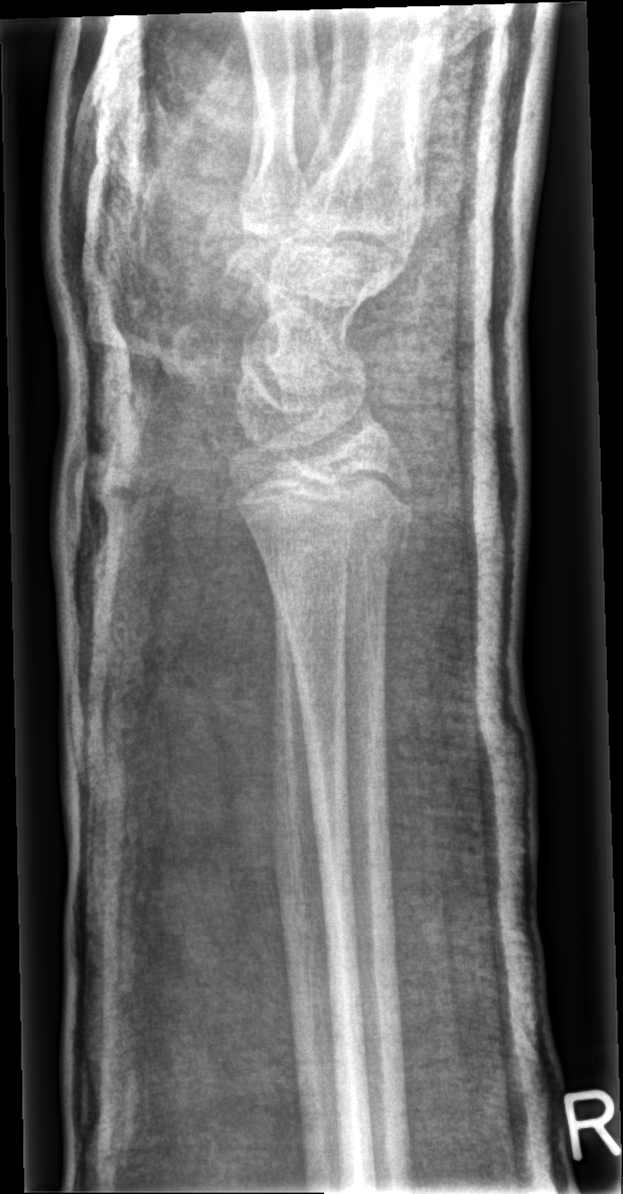 Lat view | right wrist radiograph | cast present | acquired on Siemens | 623x1194 —
(coordinates are [x1, y1, x2, y2] in image pixels)
Fx: [x1=240, y1=488, x2=418, y2=585]
AO classification: 23r-M/3.1